Lt wrist XR | lat view —

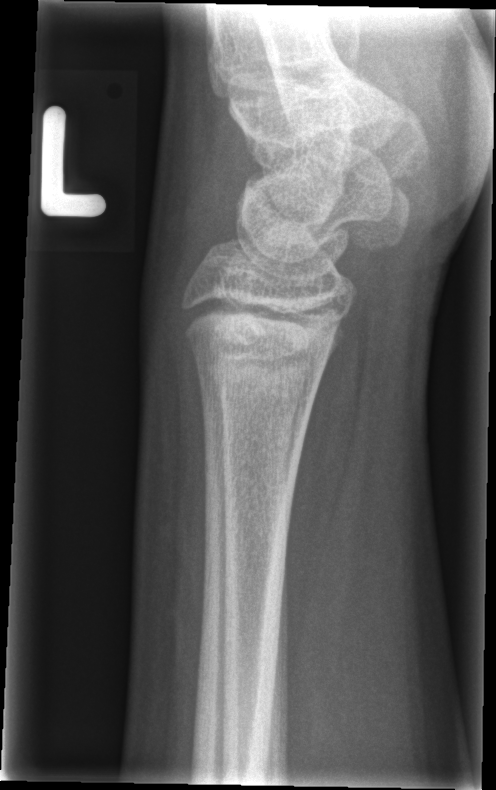 No fracture bounding box.